Lateral, right wrist plain radiograph of the wrist — 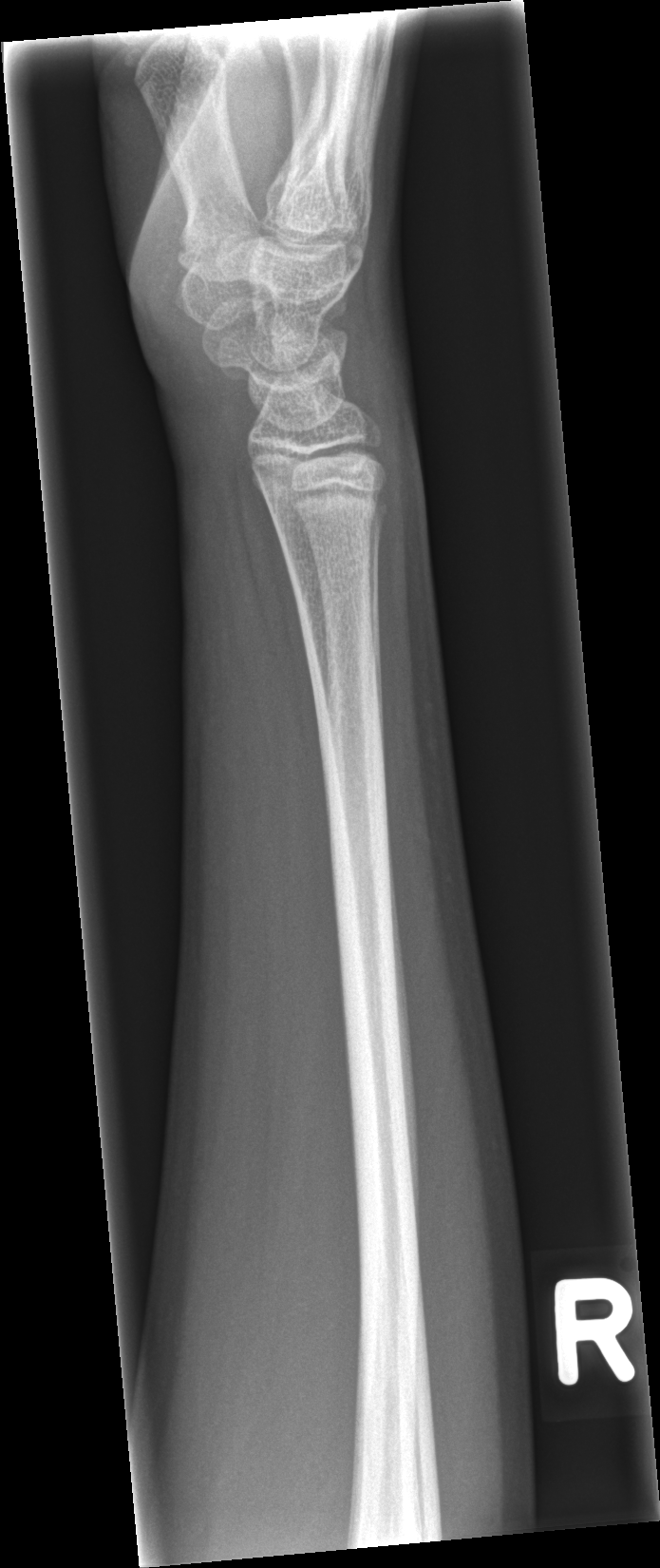

{"fracture": "none labeled"}